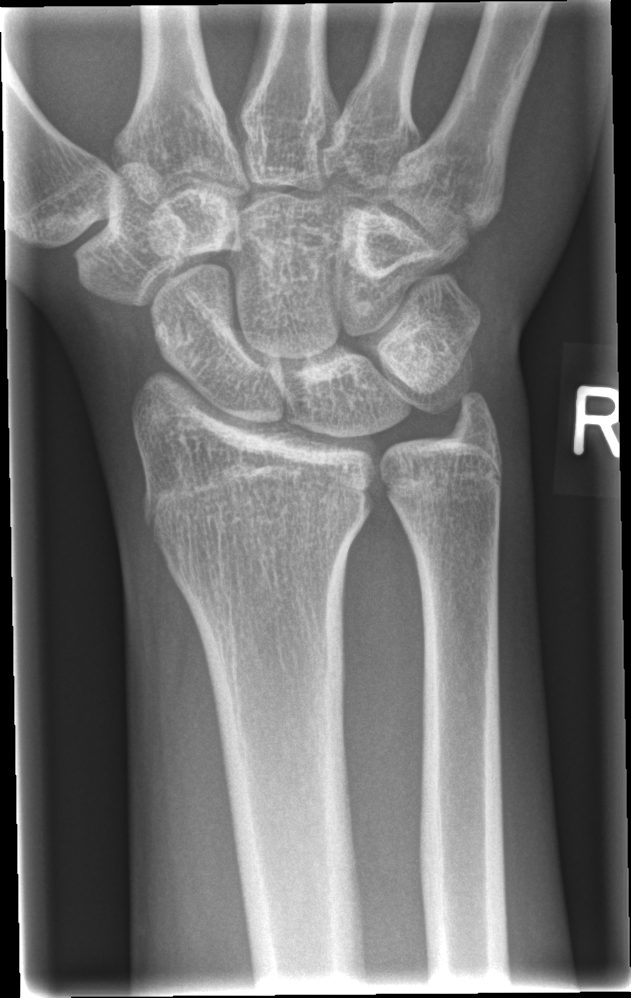

Frontal, right wrist X-ray, 17.8-year-old male, acquired on Siemens
No Fx annotated.